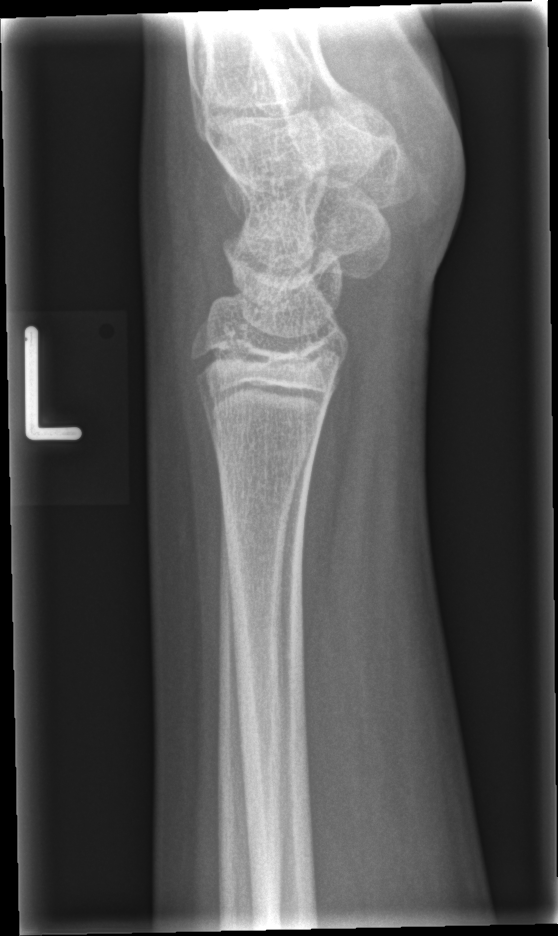 Lat view | L pediatric wrist radiograph | pediatric patient (girl, age 13) —
fracture: none labeled